Posteroanterior | R wrist radiograph | 17.4y M | detector: Siemens:
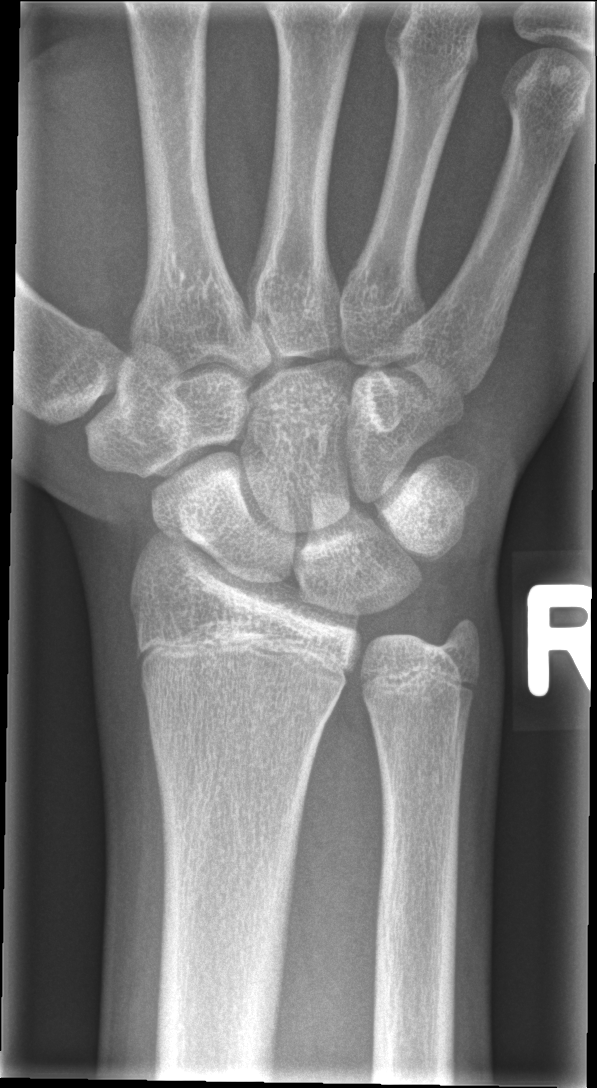
Q: Locate any fractures.
A: Fx: none